PA projection, R plain radiograph of the wrist, initial study, detector: Siemens:
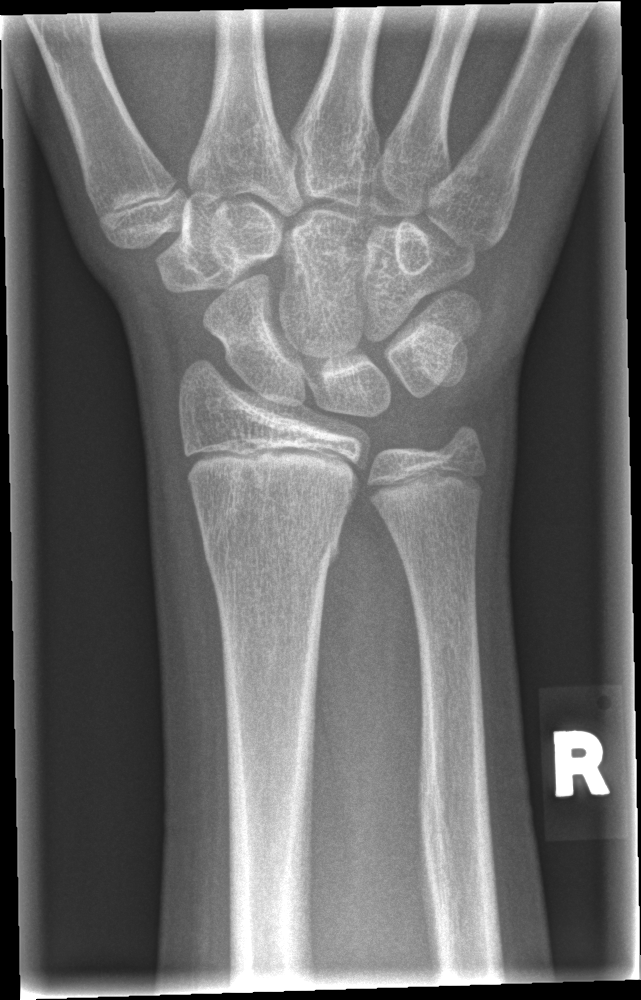 Fracture: 195,495,354,572.